Posteroanterior projection · R wrist radiograph · female, 8.1 yo · index exam · Siemens.

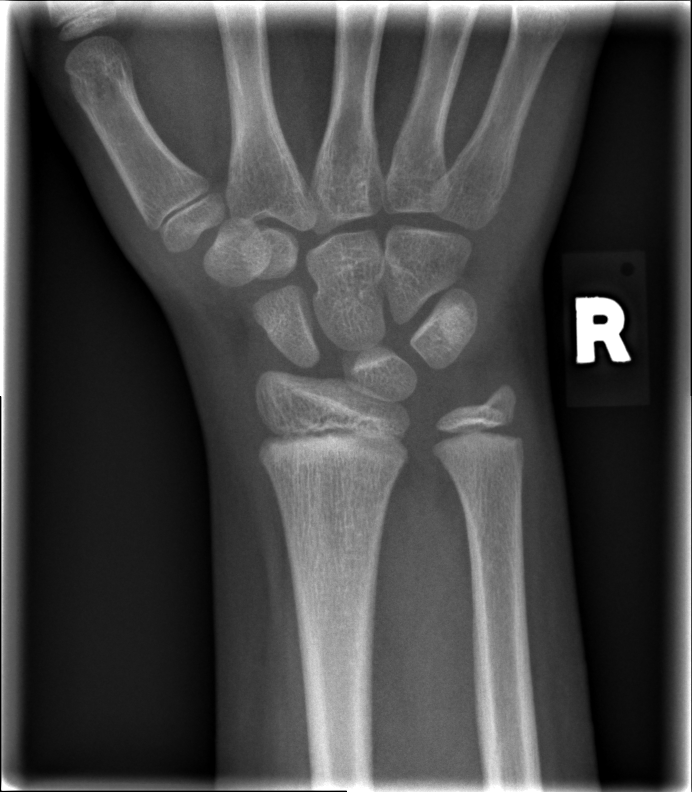

Fx present but not clearly seen in this view. Fracture classified AO/OTA 23r-M/2.1.